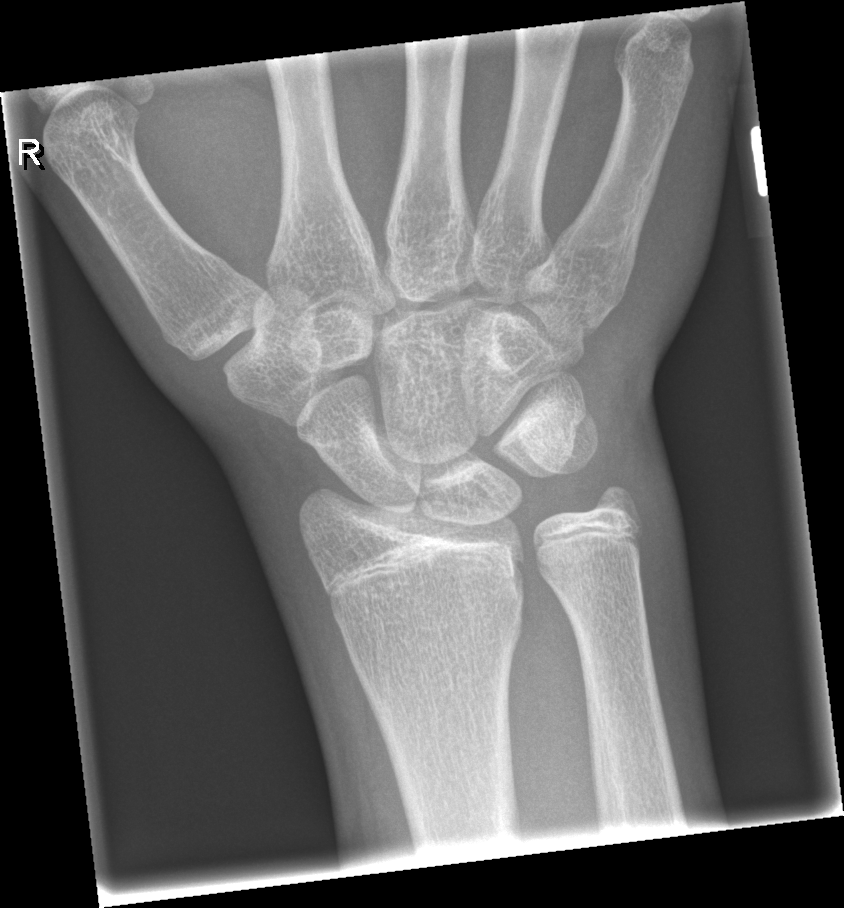

Rt wrist radiograph · posteroanterior projection · age 15.9 y, male · 844x908.
Fx: none labeled